Lat | Lt pediatric wrist radiograph | age 13.2 y, male | 516 x 822 px:

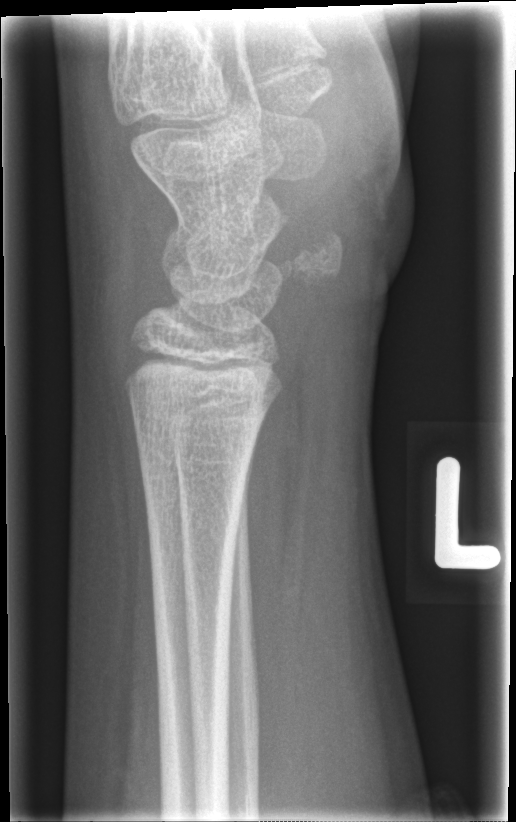

Fracture: none labeled.